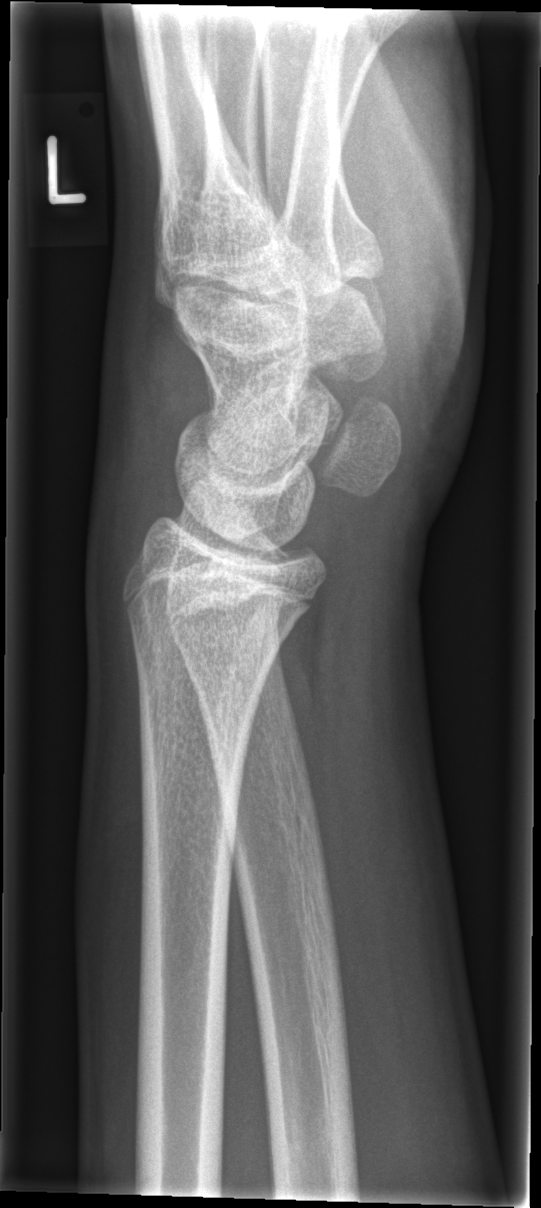
Lat | left wrist plain radiograph of the wrist | male, 17.6 yo:
(pixel coordinates, top-left origin, xyxy)
Q: Fracture present?
A: Fracture present, but no bounding box because it is not clearly seen in this view
Q: Is there soft-tissue abnormality?
A: Soft-tissue finding identified at (left=84, top=304, right=208, bottom=619)